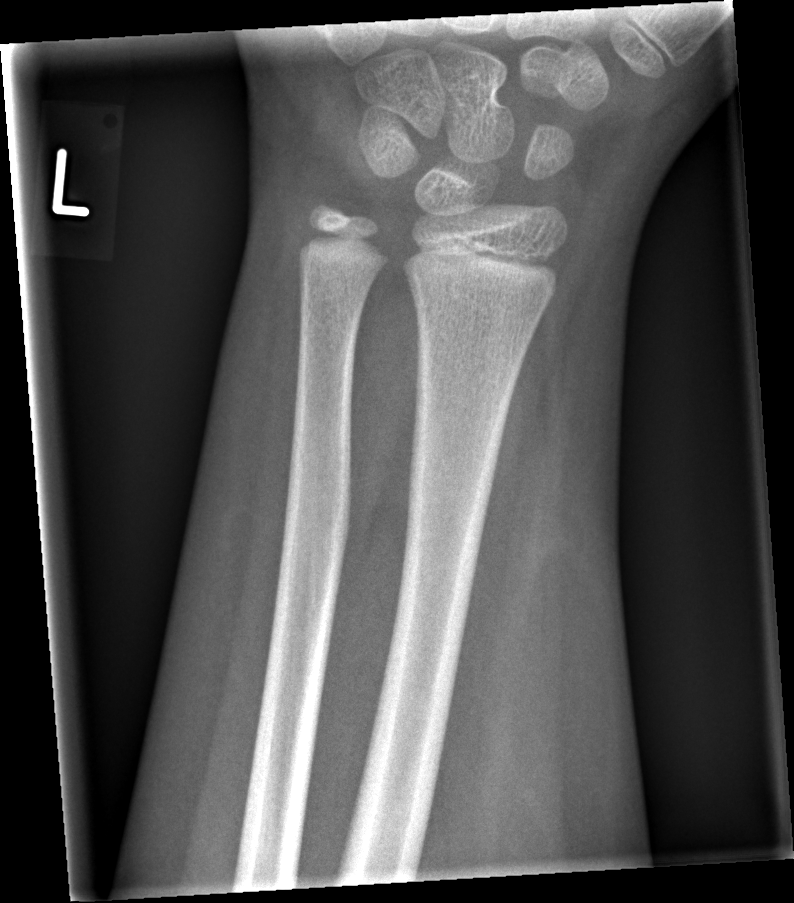 PA/AP view; Lt wrist X-ray; 9.6y M:
bone fracture = none labeled